R wrist X-ray · lat view · 10.8-year-old girl · image width 64.4 mm · 447 by 896 pixels.

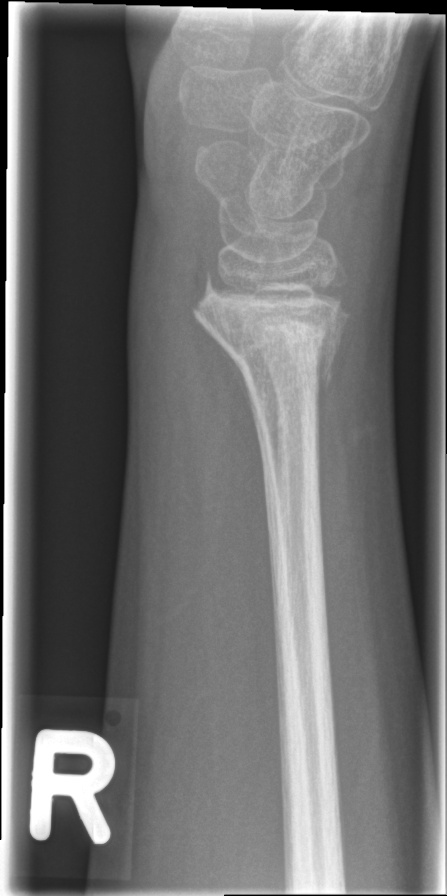 Periosteal new bone = 1 @ [213, 336, 266, 446]
Osteopenia = present
AO classification = 23-E/2.1
Fracture = 1 @ [191, 274, 354, 392]